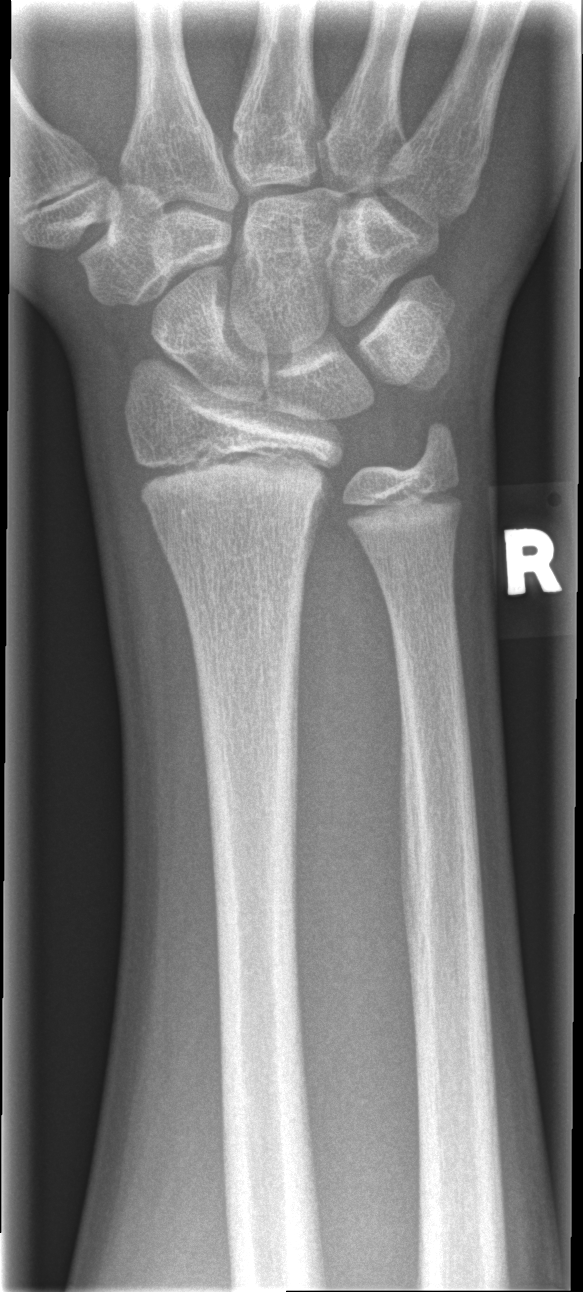 R wrist XR, frontal:
Q: AO code?
A: AO code 23r-M/2.1
Q: Locate any fractures.
A: Fx: present but not clearly seen in this view